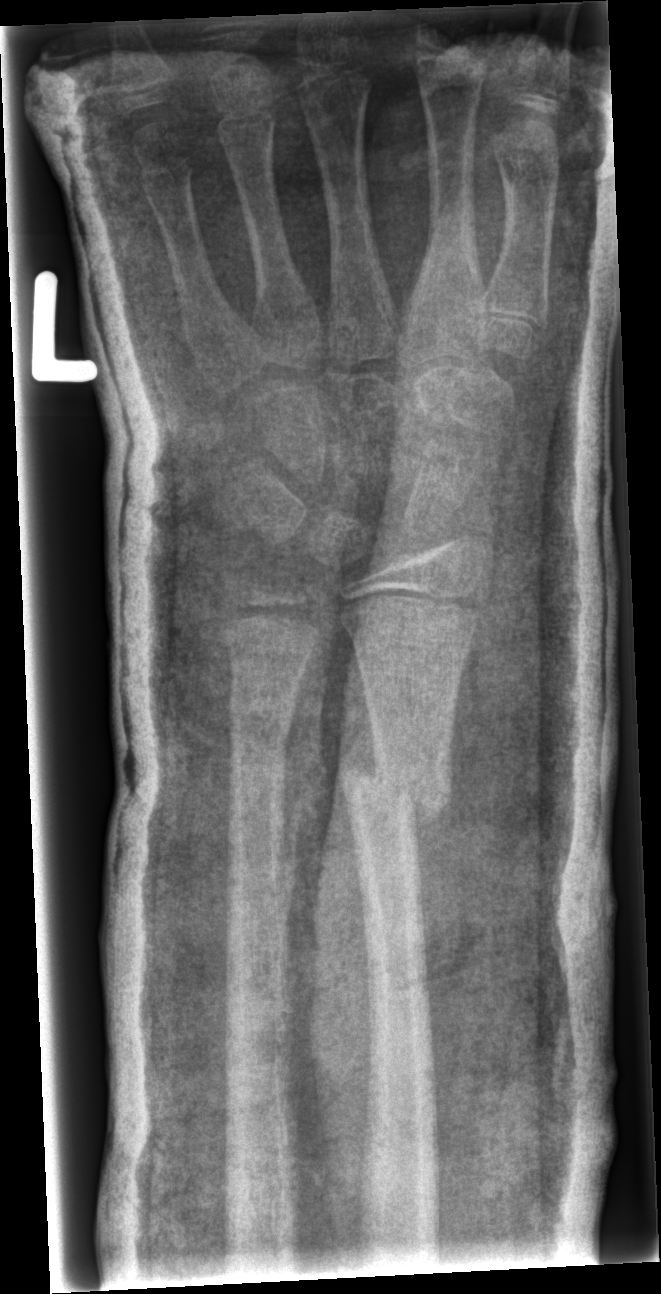 Lt plain radiograph of the wrist; frontal projection; 10-year-old male; subsequent exam; in cast; 661x1294.
# bounding boxes in image-pixel xyxy
ao: 23r-M/3.1; 23u-M/2.1
fracture: [x1=337, y1=760, x2=457, y2=827]; [x1=225, y1=683, x2=295, y2=748]